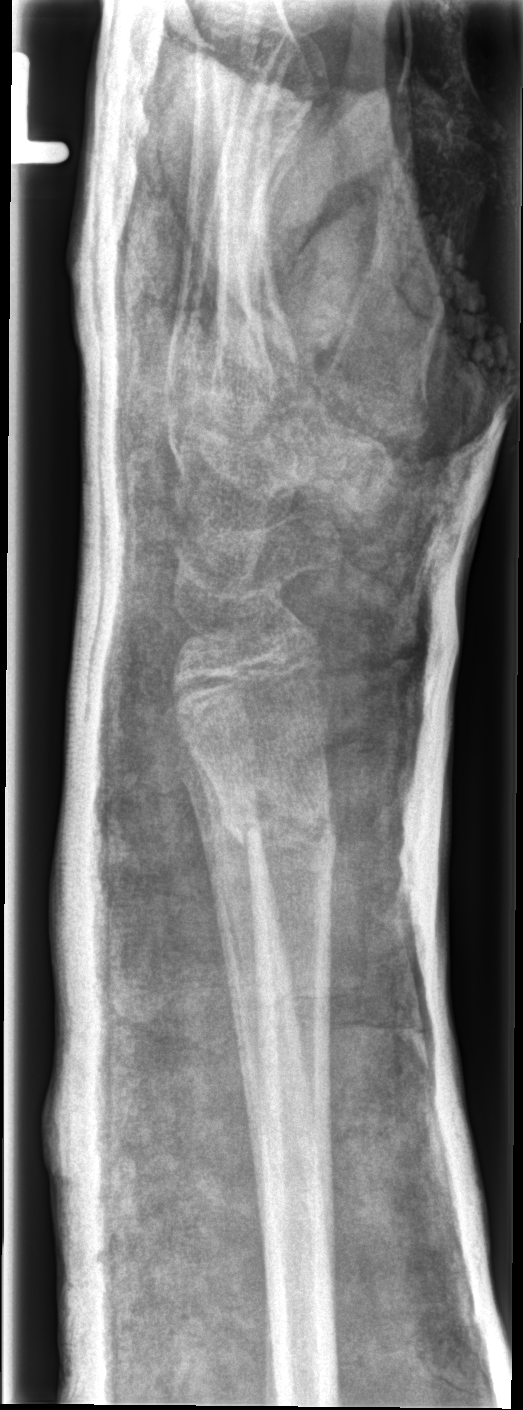

Lat projection · L wrist XR · follow-up study.
* Fx — bbox(215, 766, 339, 868).